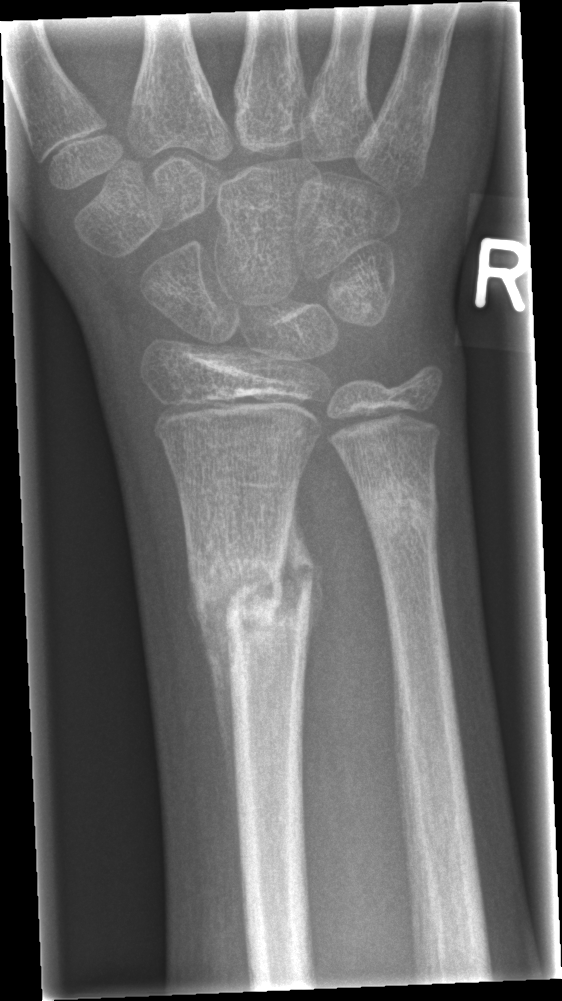 Right wrist plain film | frontal view | follow-up study | acquired on Siemens —
  # bounding boxes in image-pixel xyxy
  periostealreaction: 186 568 238 864; 276 494 324 647
  osteopenia: present
  fracture: 2 @ 182 523 315 655; 358 479 444 548
  ao: 23r-M/3.1; 23u-M/2.1